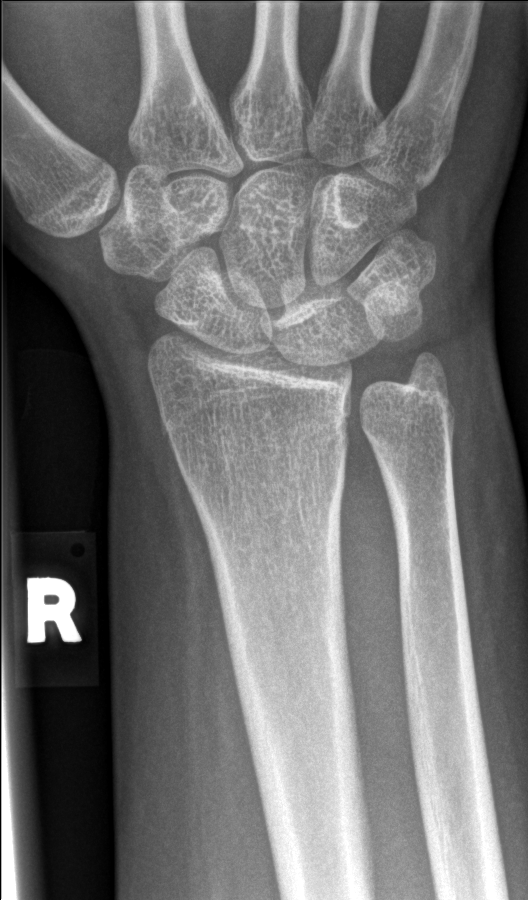

Rt pediatric wrist radiograph | PA projection | female, 17.5 yo | 528x900.
Fx = none labeled